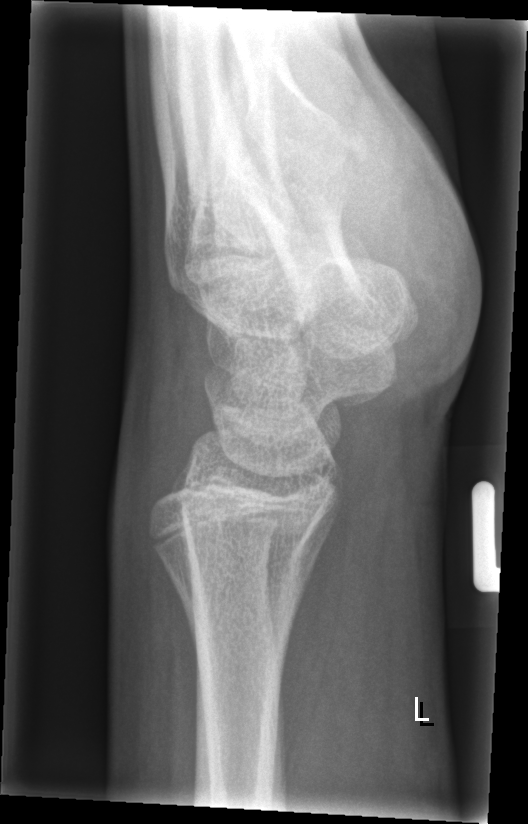
Lateral; Lt pediatric wrist radiograph
{"fracture": "none labeled"}